L wrist radiograph · frontal view · follow-up study · imaged through cast

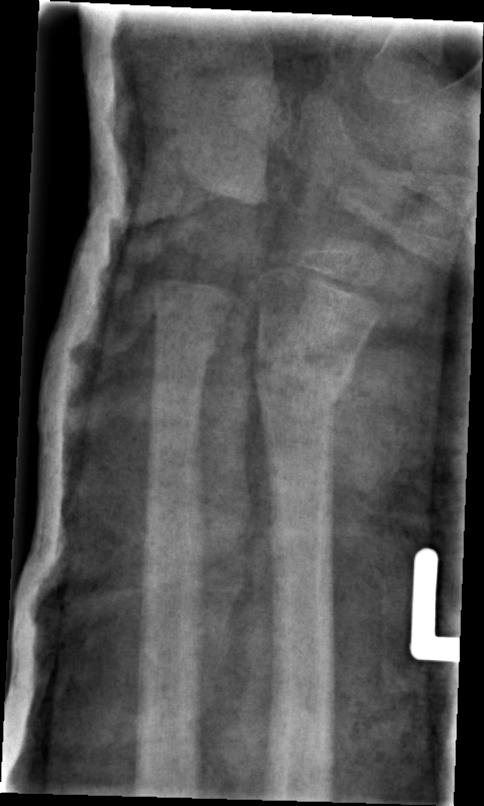

Pixel coordinates, top-left origin, xyxy.
Bone fractures — [x1=252, y1=338, x2=356, y2=424]; [x1=150, y1=323, x2=224, y2=369].